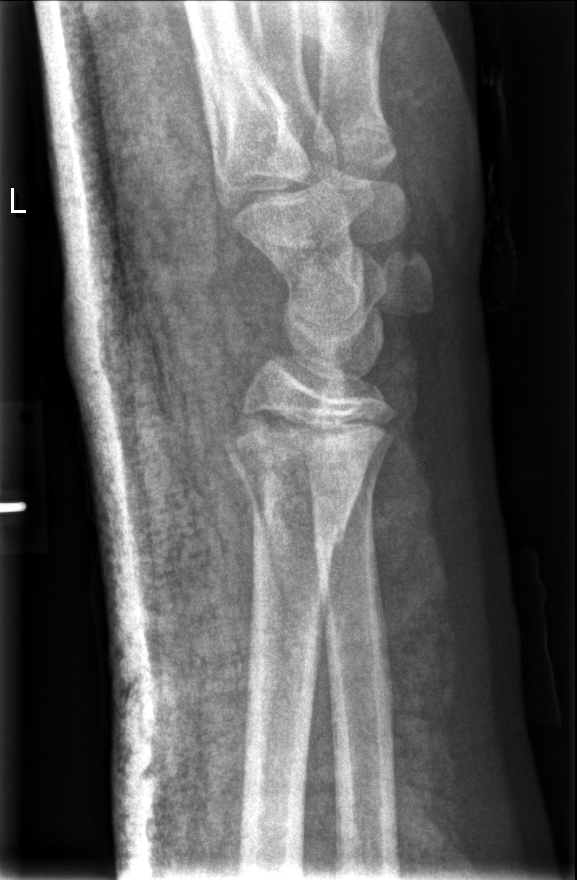 Plain radiograph of the wrist | lat view | cast present | Siemens | 577 x 880 px:
(coordinates are [x1, y1, x2, y2] in image pixels)
fracture: 230 453 369 547; 305 451 385 529